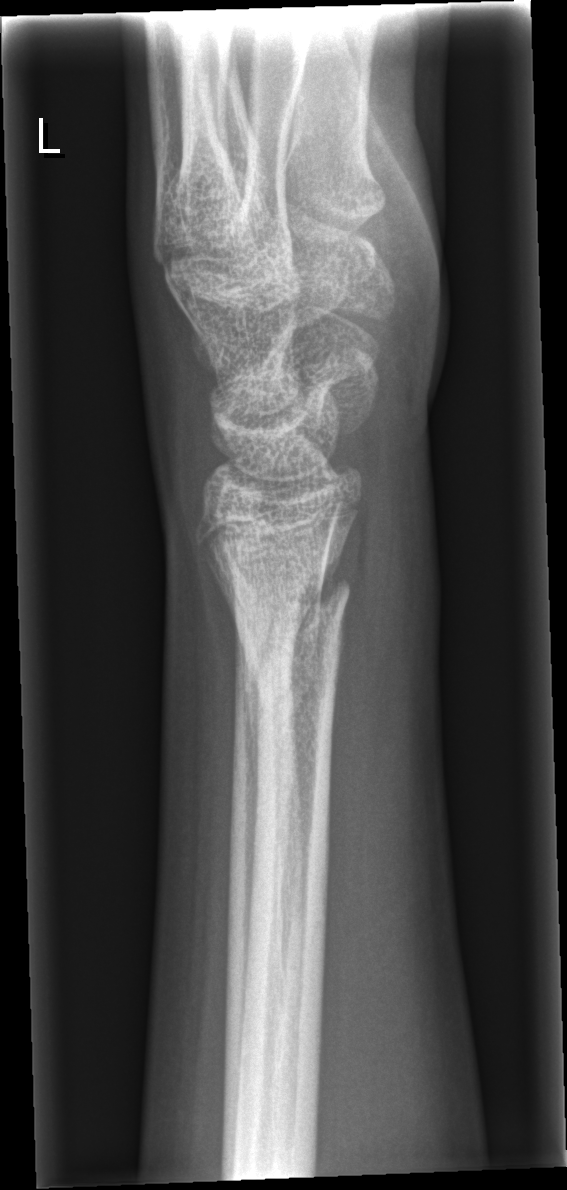

Lateral view | Lt pediatric wrist radiograph | 16-year-old male:
{
  "_coords": "boxes as x1,y1,x2,y2 (top-left / bottom-right, pixel units)",
  "osteopenia": "present",
  "ao": "23r-M/3.1",
  "fracture": "bbox(237, 549, 354, 697)"
}